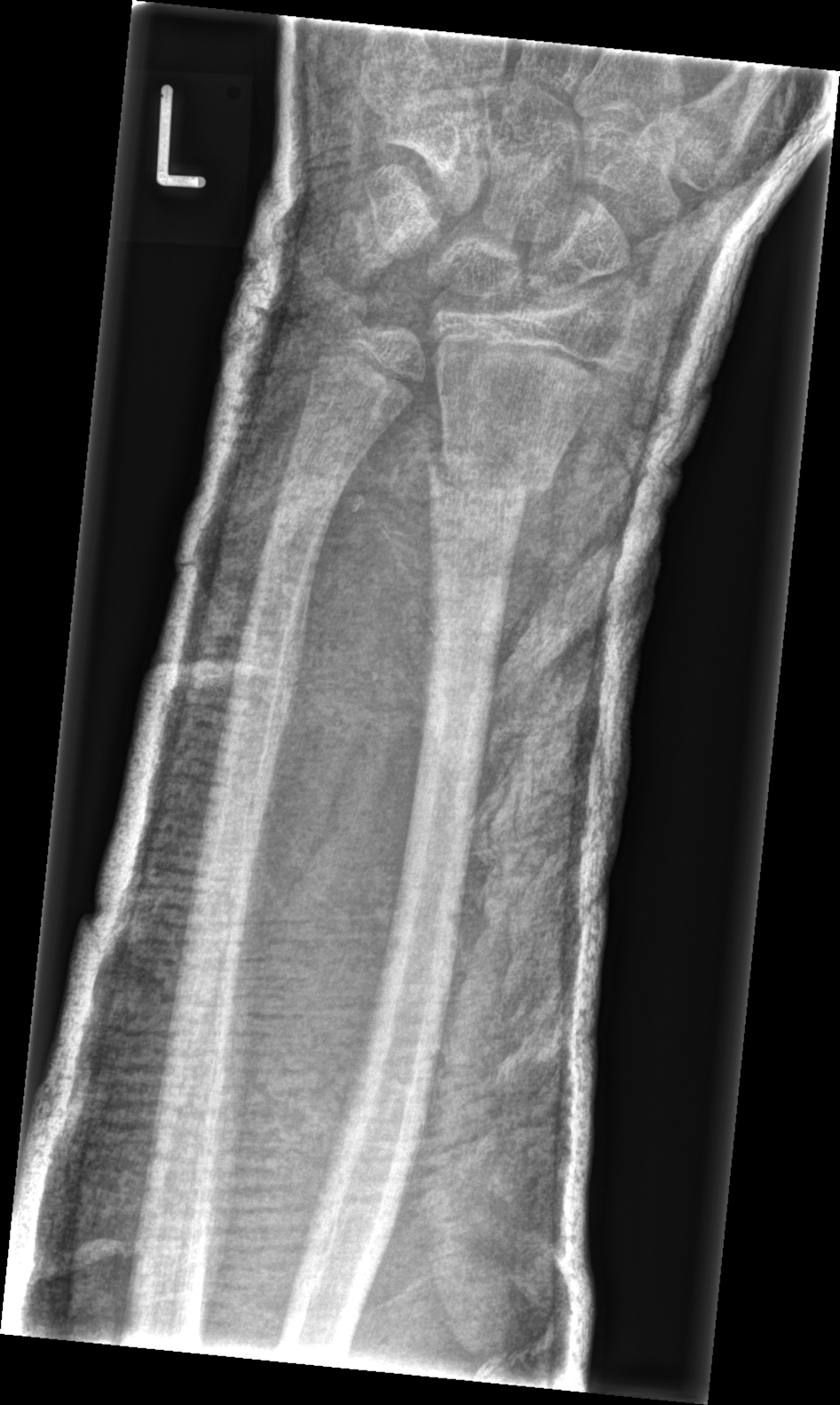
Lt pediatric wrist radiograph | PA projection | cast present:
Coordinates are [x1, y1, x2, y2] in image pixels.
AO code 23r-M/3.1.
Fracture identified at 419,427,554,521.